Rt plain radiograph of the wrist; lateral; 9.6y F:
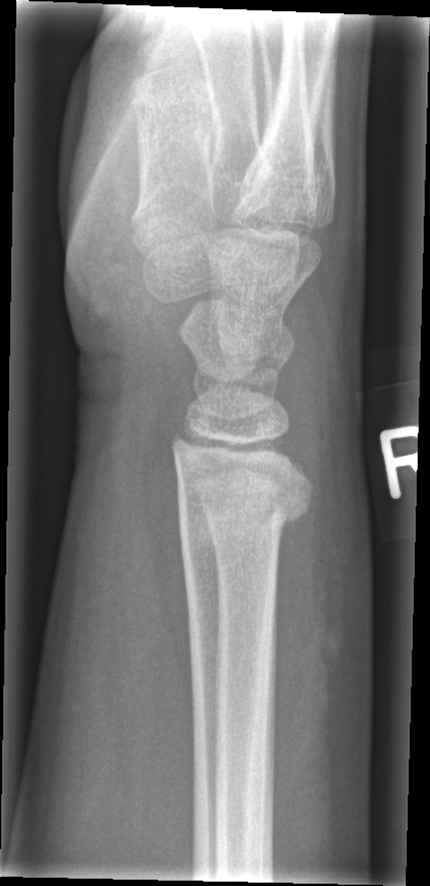 fracture = 172,456,317,548
soft-tissue finding = 1 @ 268,364,378,808
AO/OTA = 23r-M/2.1